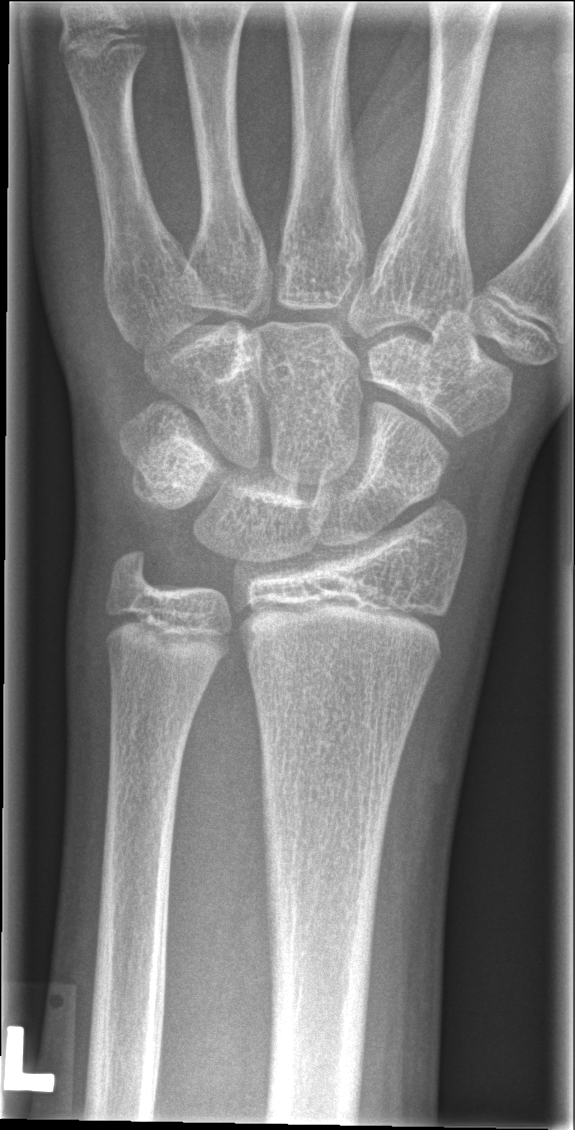
PA/AP projection, left plain radiograph of the wrist, 13.8-year-old boy, 575 x 1130 px —
* Fx: none.